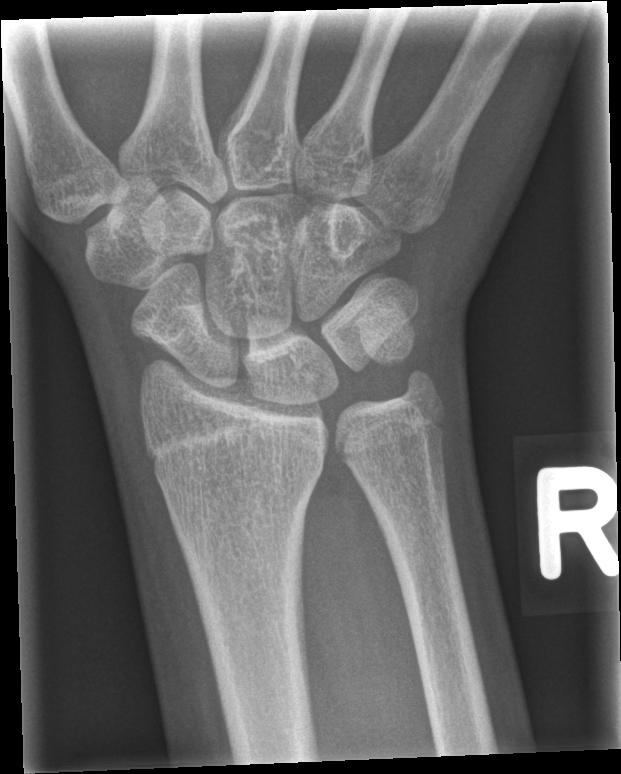 Rt plain radiograph of the wrist, AP, pediatric patient (female, age 13.1), presentation radiograph —
Bone fracture: none labeled